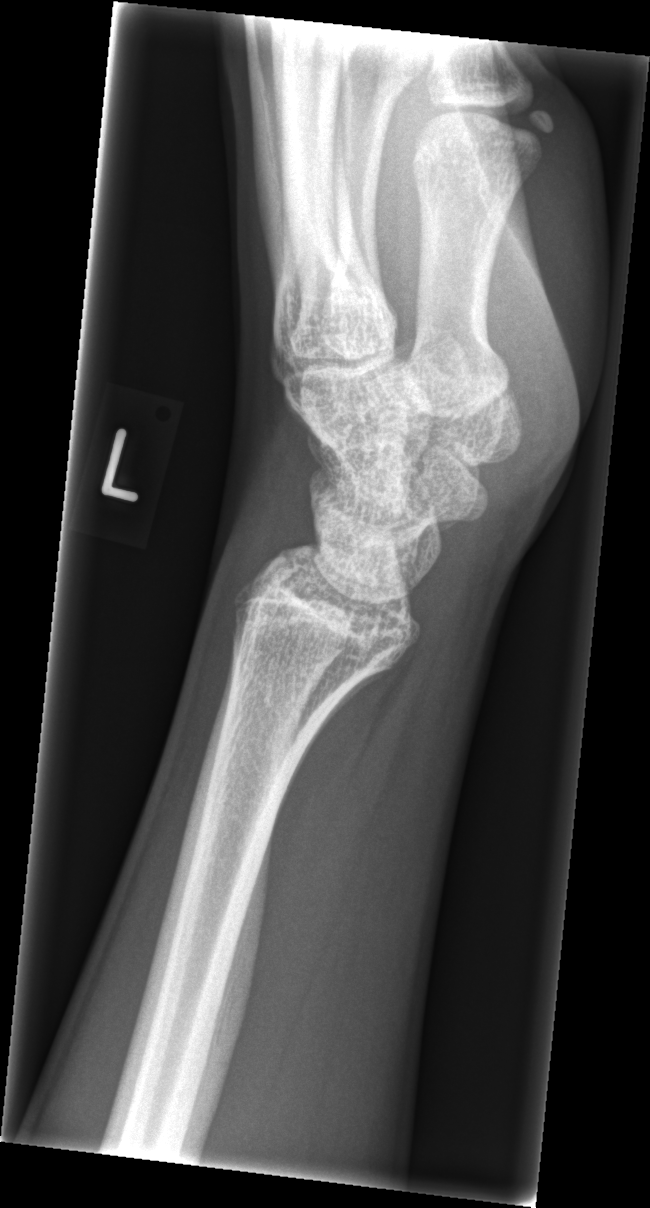 Lat; L wrist XR; presentation radiograph:
bone fracture: none labeled